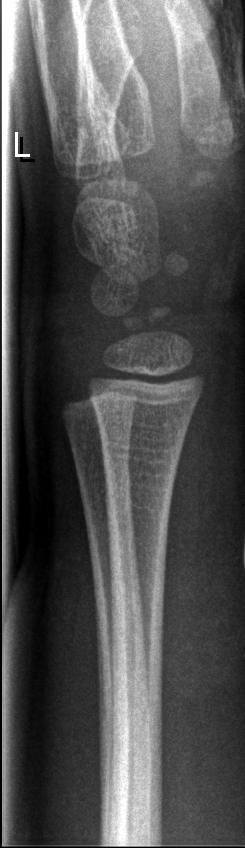 Lateral view, Lt wrist radiograph, 5.5y F:
FINDINGS: Fx: none.